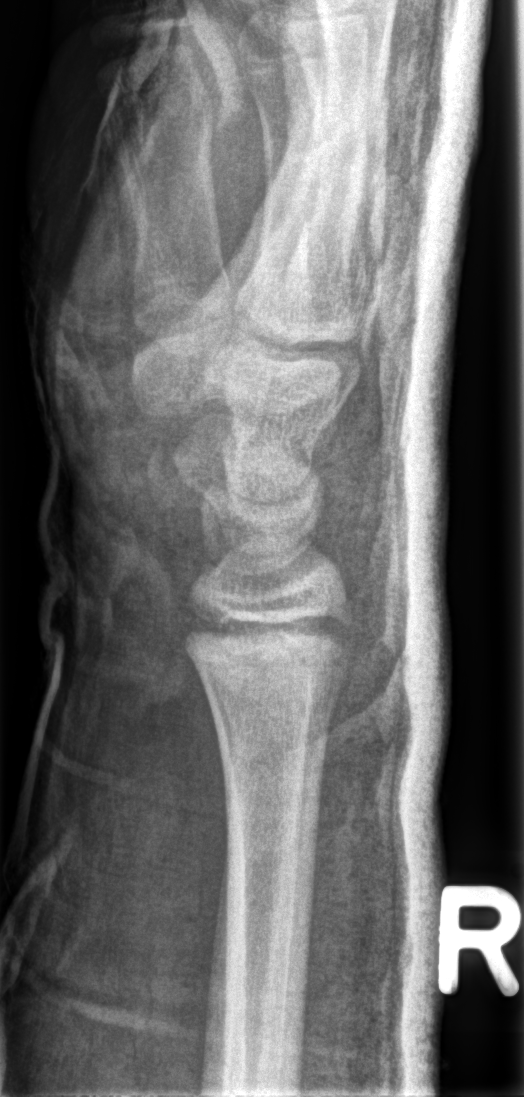
Lat; right wrist plain radiograph of the wrist
• AO code 23r-E/1.
• Fracture present, though not clearly seen in this view.